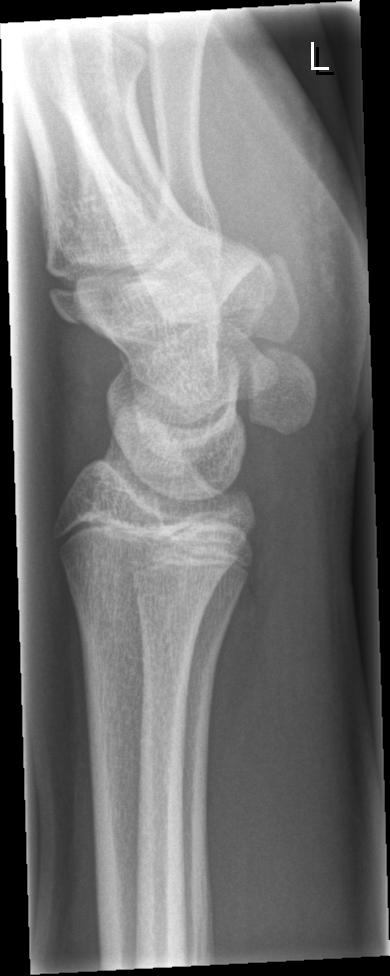

L wrist XR · lat · age 15 y, boy · 390 by 976 pixels —
No fracture annotation.